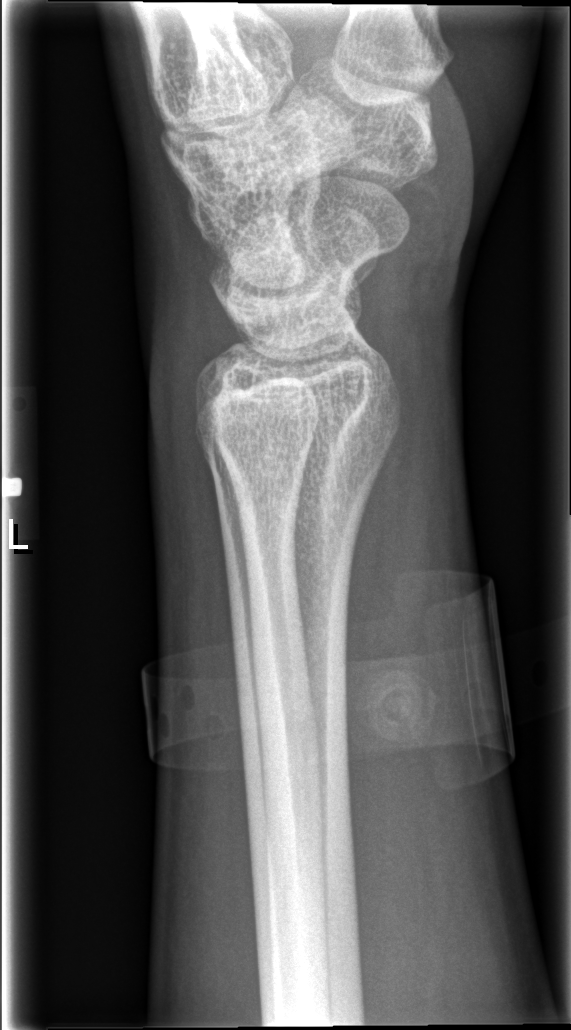
Left wrist pediatric wrist radiograph; lat projection.
bone fracture = none labeled